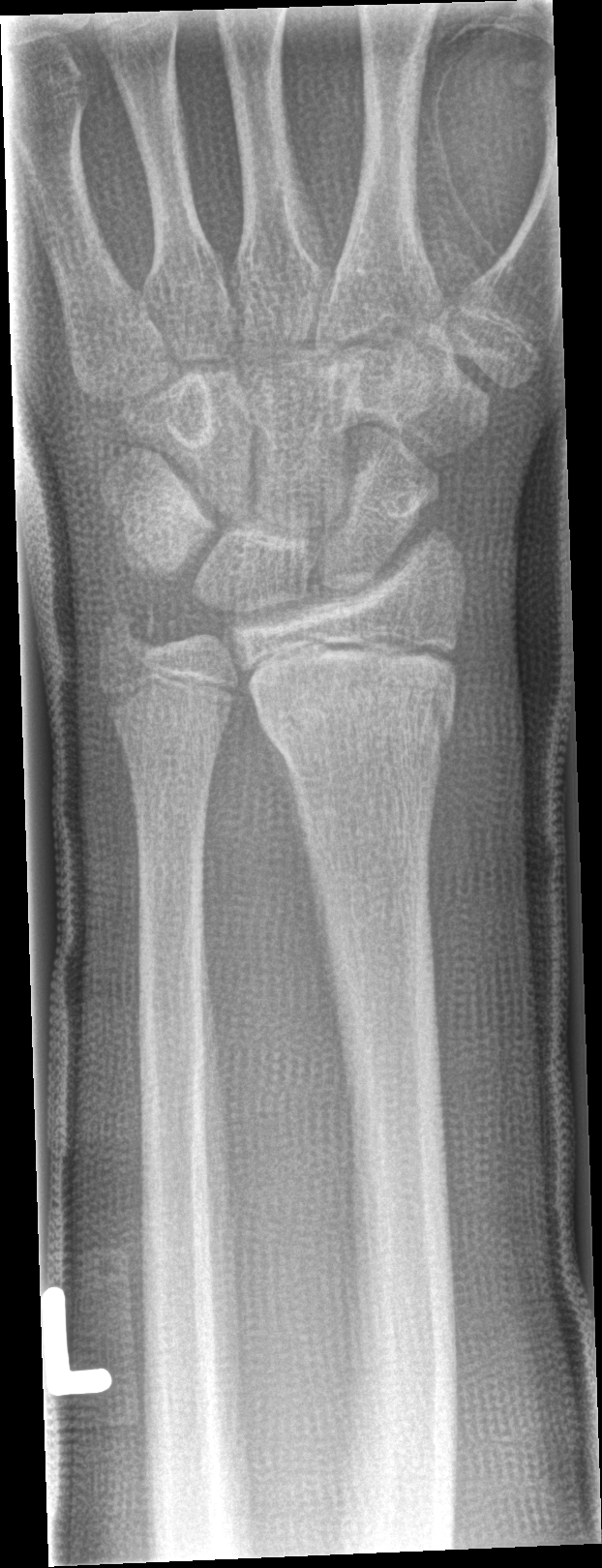
PA; left wrist X-ray; 12.9y M; in cast; 602 x 1568 px.
Two fractures at bbox(249, 642, 461, 768), bbox(95, 595, 166, 670).